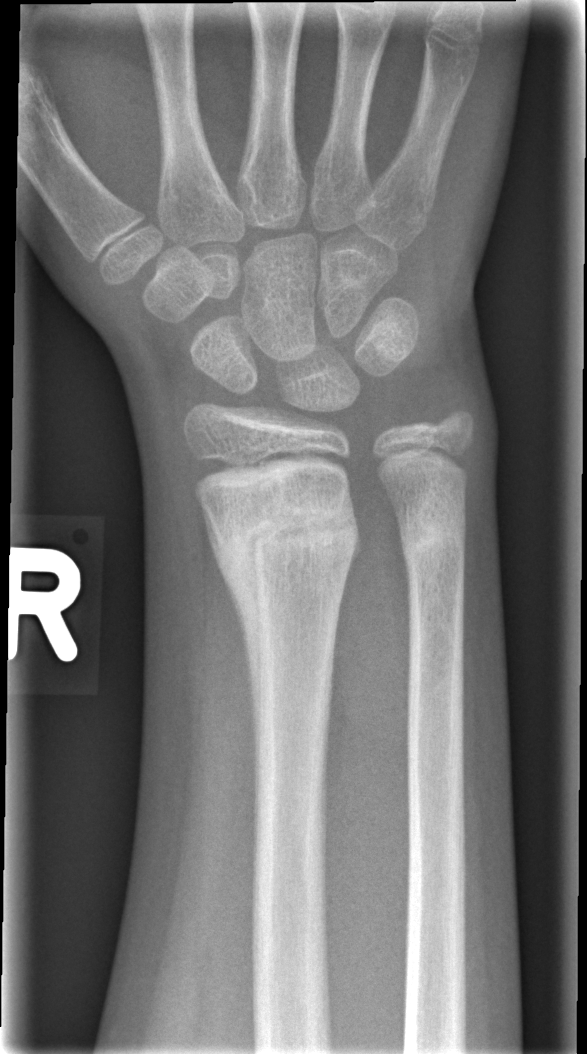

Posteroanterior · right wrist XR · subsequent exam:
Boxes as x1,y1,x2,y2 (top-left / bottom-right, pixel units). AO/OTA classification: 23r-M/3.1. Fracture: 205,487,362,592 | 395,491,470,571.